Lt wrist radiograph, lateral projection, pediatric patient (male, age 16.3): 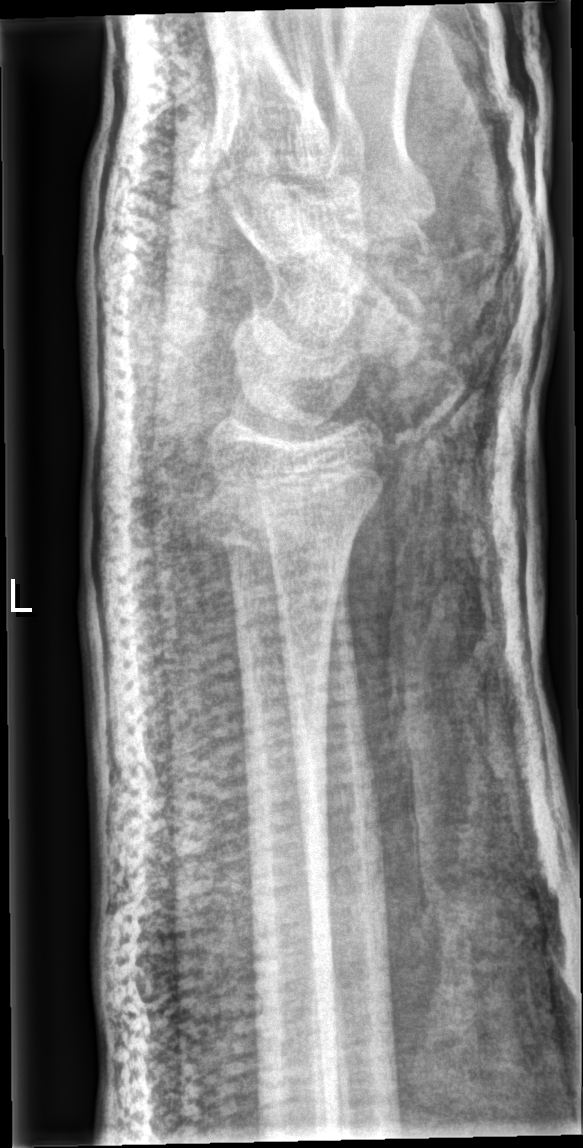
Coordinates are [x1, y1, x2, y2] in image pixels. One Fx at (left=193, top=462, right=386, bottom=566). AO code 23r-M/2.1; 23u-E/7.